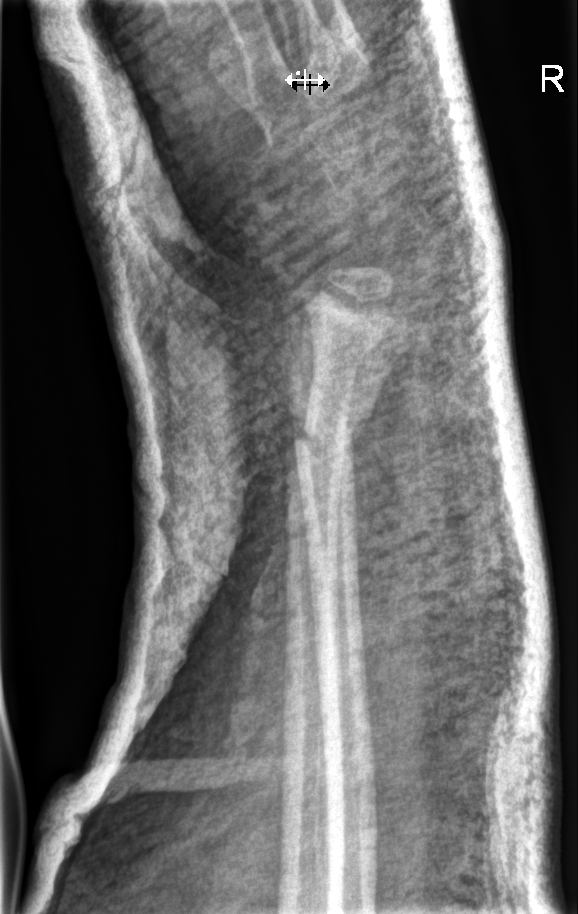
Lateral view; right wrist pediatric wrist radiograph; 6.8y M; in cast.
- AO/OTA classification: 23r-M/3.1; 23u-M/2.1.
- Fracture — [296, 407, 376, 467].